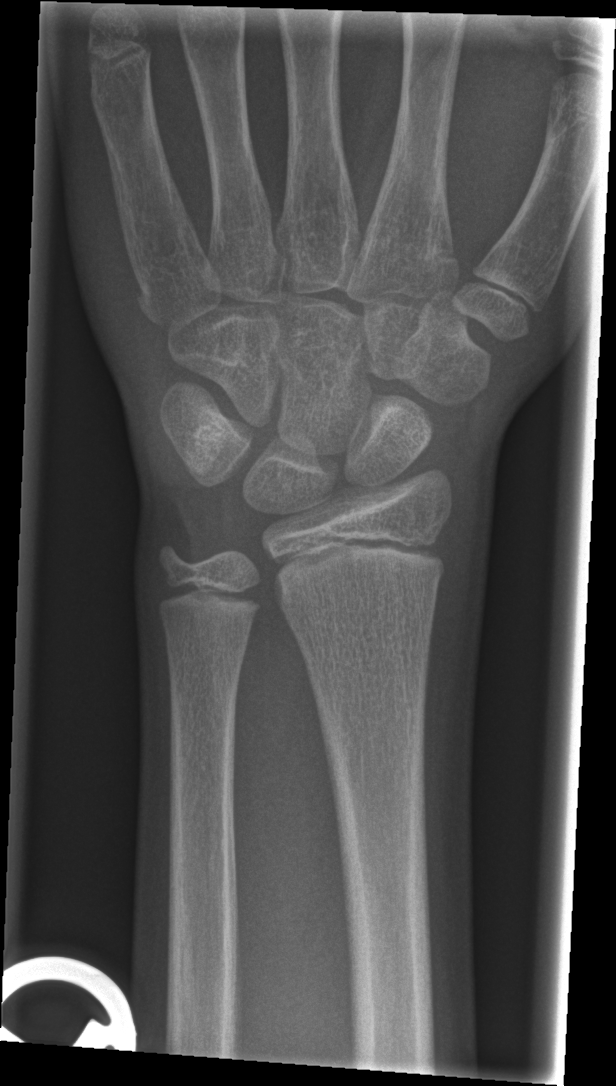
L wrist radiograph; PA/AP projection; image width 88.7 mm
fracture = none labeled